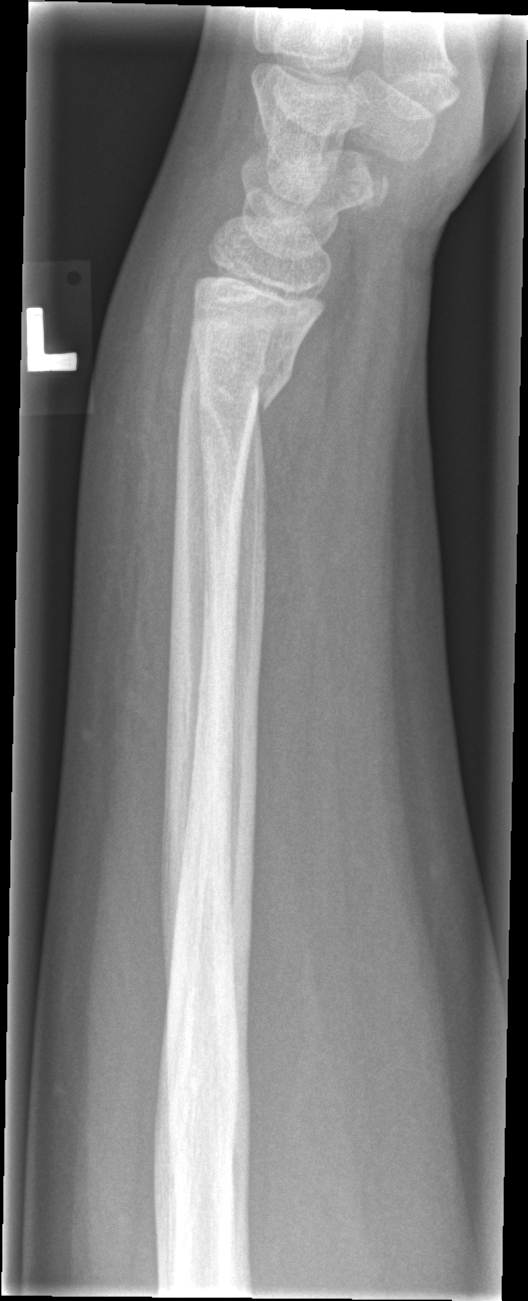
Lat projection | left wrist XR | 12.4-year-old male —
- Fracture classified AO/OTA 23r-M/3.1; 23u-M/2.1.
- Fracture — 176,348,291,429.